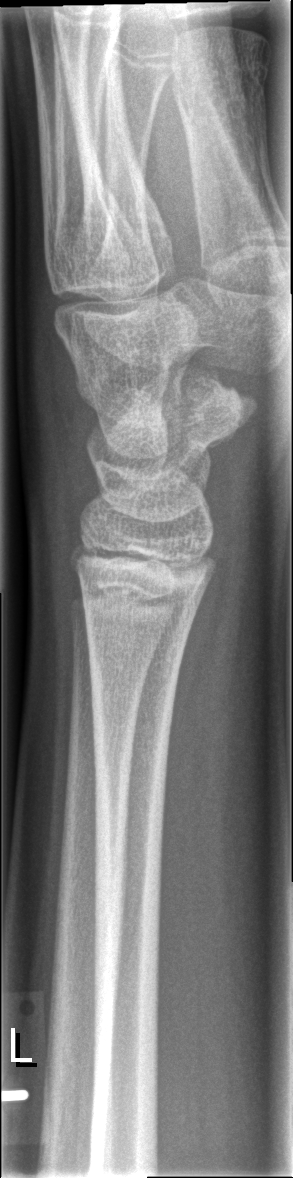

Lateral view, left wrist XR, 12y M, index exam, 42.2 mm image width, image size 293x1178:
fracture: none labeled